AP; R wrist XR; 16.1y M; follow-up study:

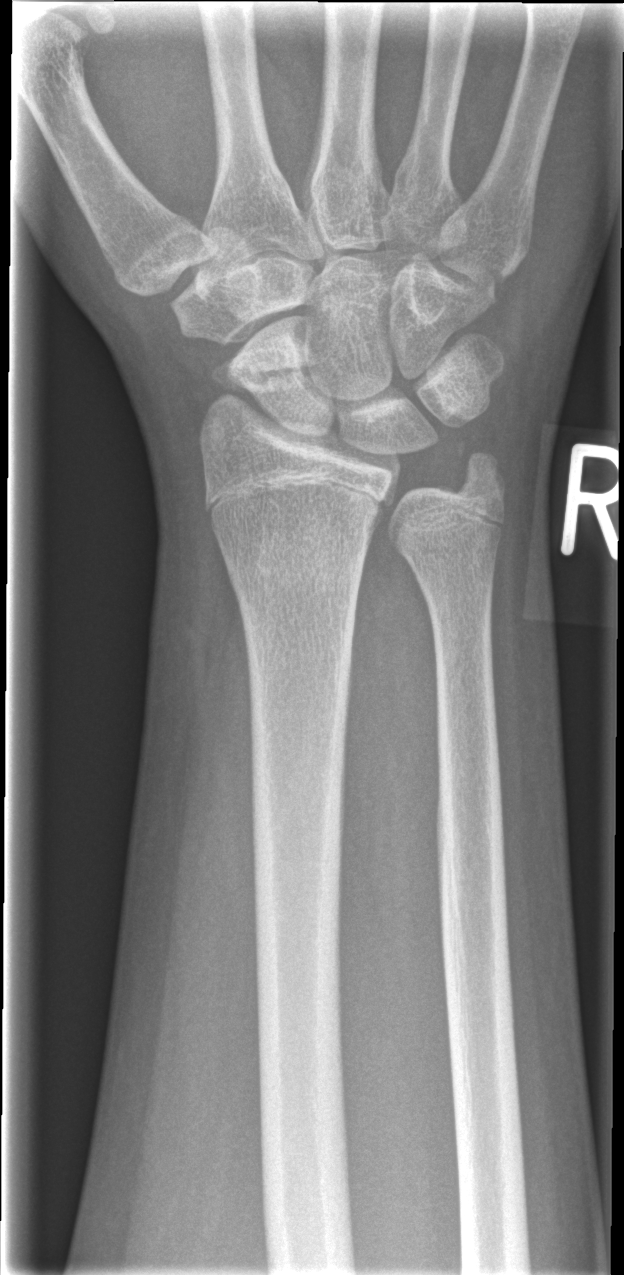
Pixel coordinates, top-left origin, xyxy.
Fx identified at 224,519,370,592
  208,347,340,400
  451,438,512,505.